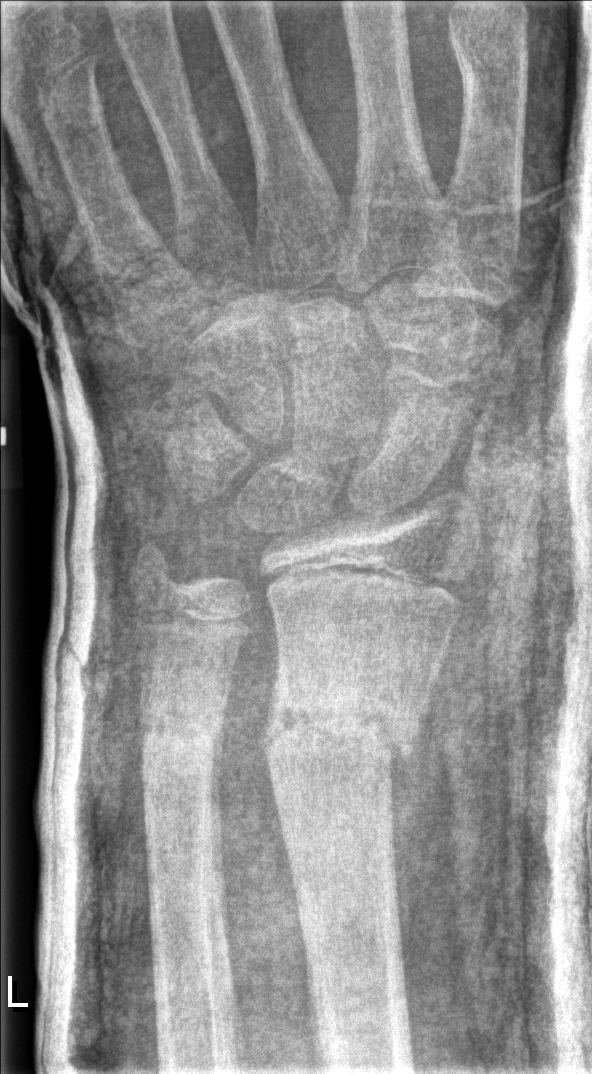

L wrist plain film, AP view, 12.9-year-old male, follow-up study, cast present, Siemens
FINDINGS — (pixel coordinates, top-left origin, xyxy) AO/OTA classification: 23-M/3.1; 23u-E/7. Fx: (left=254, top=685, right=428, bottom=777) (left=136, top=711, right=225, bottom=792) (left=122, top=537, right=186, bottom=602).